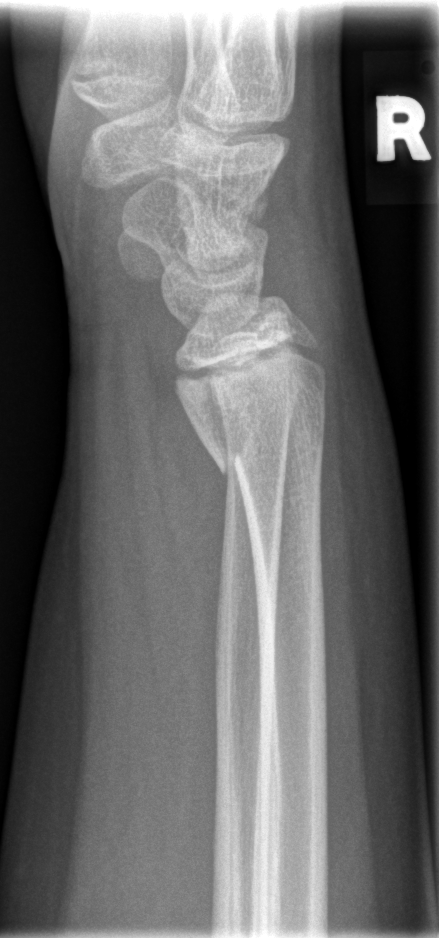

Lateral projection; Rt wrist XR; pediatric patient (female, age 11.3) —
FINDINGS — AO/OTA classification: 23r-M/3.1. One fracture at (left=186, top=401, right=329, bottom=488).